PA; L pediatric wrist radiograph; 6.7-year-old girl; subsequent exam; image width 103.1 mm; 716 x 692 px:

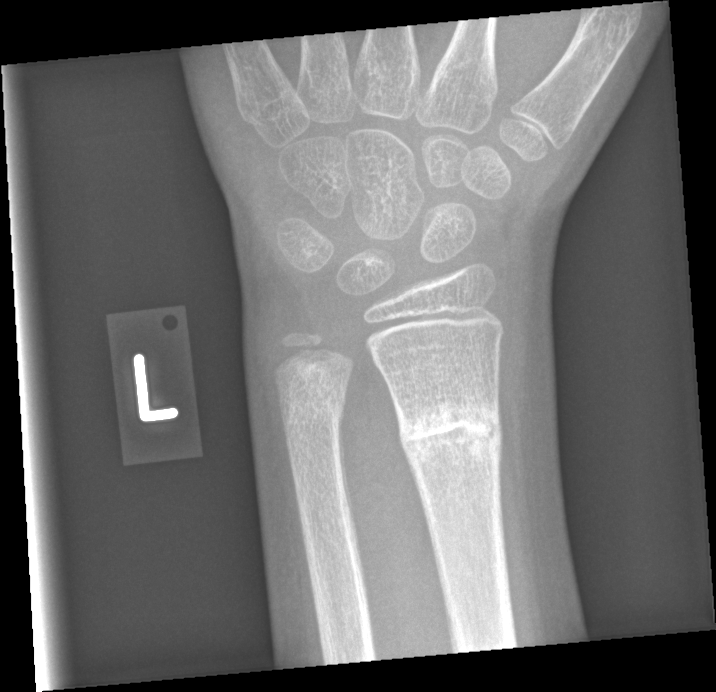 Q: What is the AO/OTA classification?
A: AO/OTA classification: 23-M/2.1
Q: Locate any periosteal reaction.
A: Periosteal new bone identified at bbox(338, 402, 369, 616); bbox(497, 393, 510, 593)
Q: Is there a fracture?
A: Fractures — bbox(395, 398, 507, 462) bbox(275, 363, 350, 436)
Q: Is there osteopenia?
A: Decreased bone density (osteopenia)